Lat projection; R wrist plain film; detector: Siemens 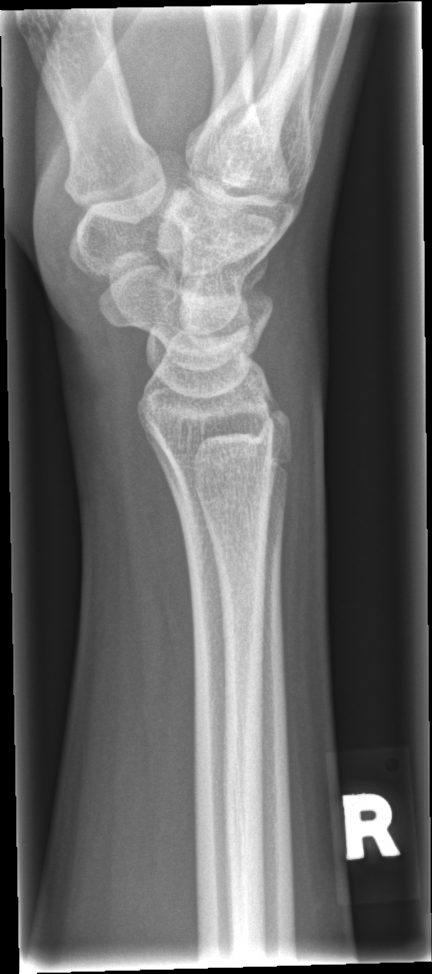
Fx = none labeled